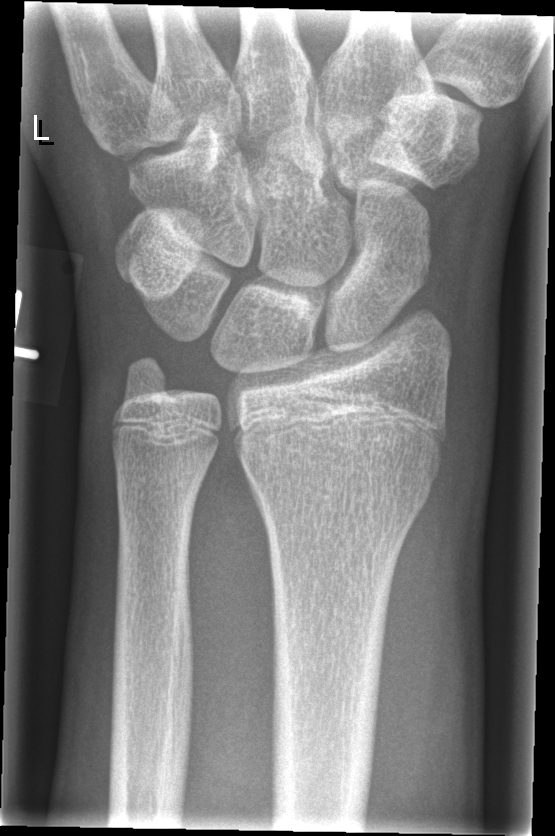

Frontal view; Lt plain radiograph of the wrist; index exam —
Bone fracture: none labeled